Right pediatric wrist radiograph | AP view | 101.8 mm image width

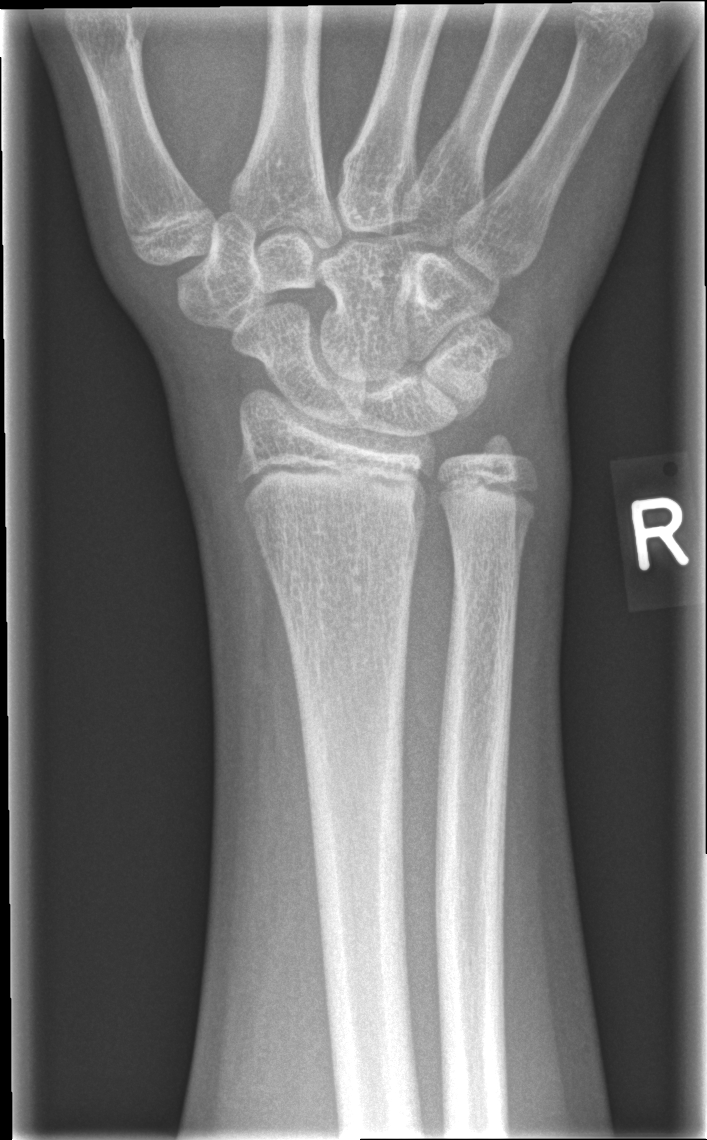 Q: Locate any fractures.
A: Fracture: none labeled